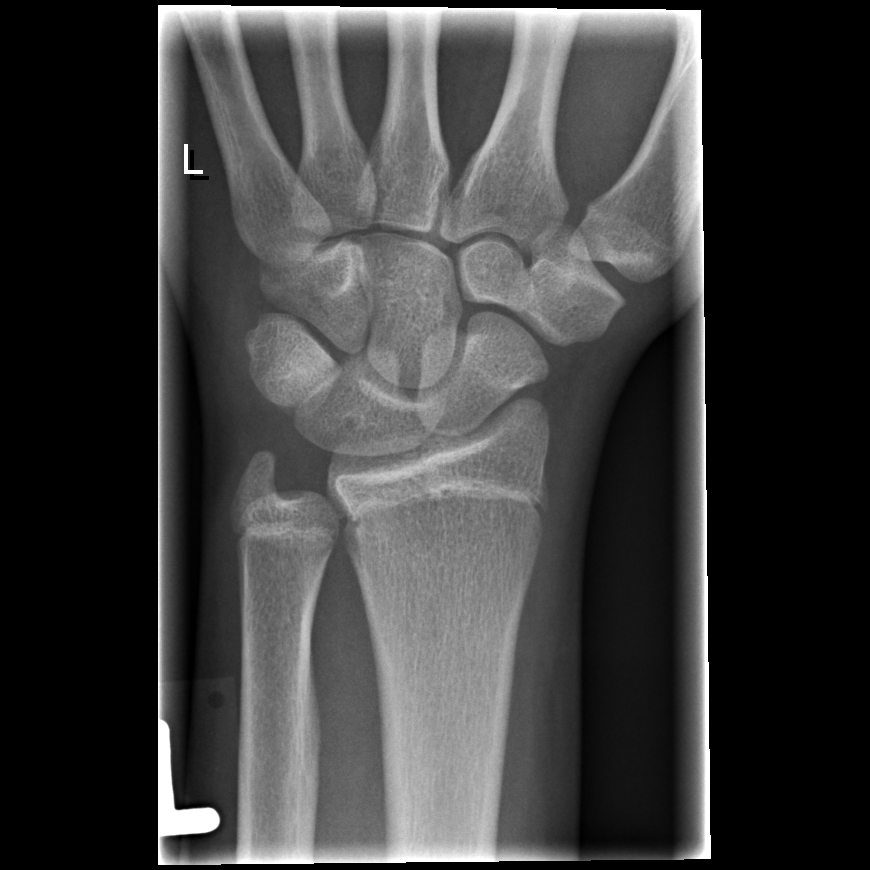

Left wrist pediatric wrist radiograph · frontal · pediatric patient (girl, age 14) · Agfa
• No Fx annotated.